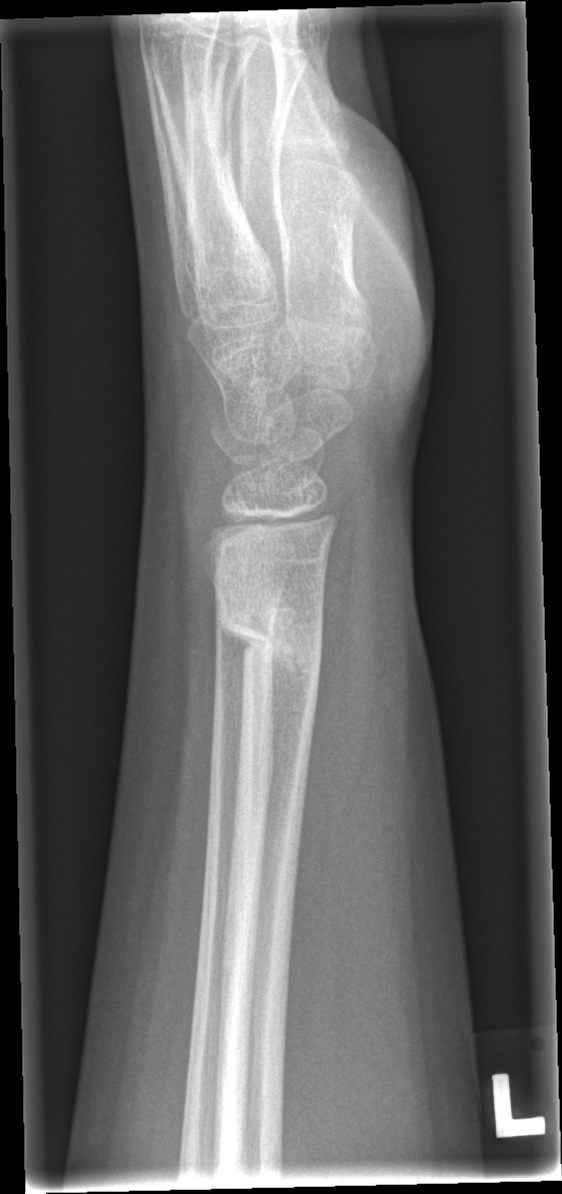 Left wrist radiograph, lateral.
FINDINGS — AO/OTA classification: 23r-M/2.1. Bone fracture — bbox(212, 600, 326, 689). Osteopenia.